Lateral; L plain radiograph of the wrist; 14.5-year-old male; initial study; 91.2 mm image width —

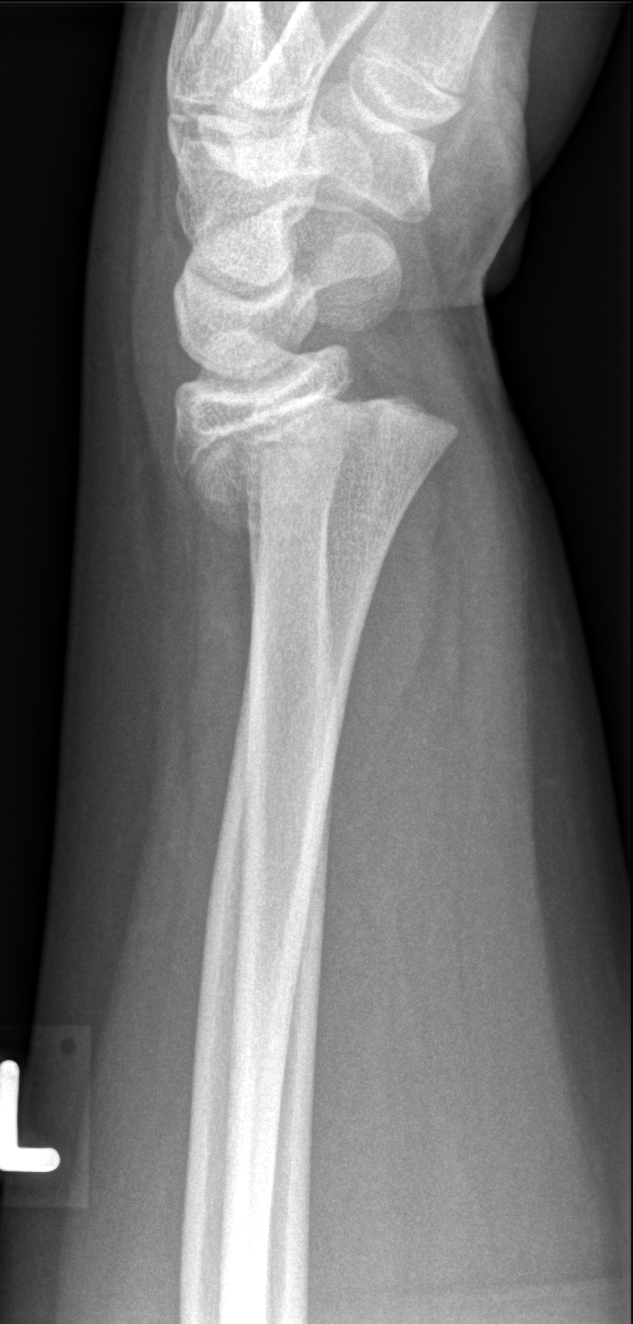
Fx: 178 373 462 538.
AO code 23r-E/2.1; 23u-E/7.